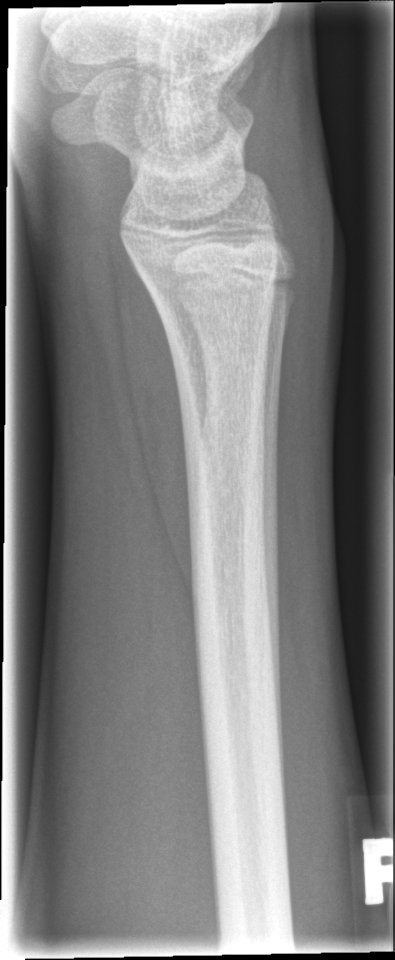

R wrist X-ray; lat; initial study; 395 x 960 px:
No fracture annotation.